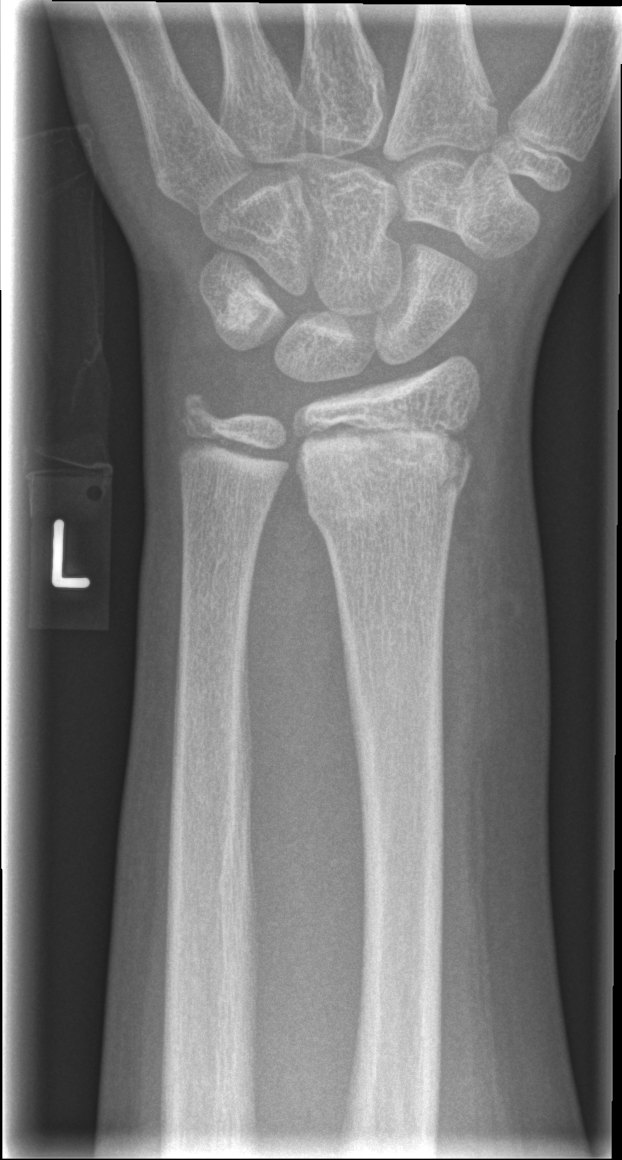

Posteroanterior view; L wrist XR; image 89.6 mm wide
{
  "fracture": "2 @ [x1=297, y1=434, x2=476, y2=527]; [x1=174, y1=381, x2=228, y2=437]"
}